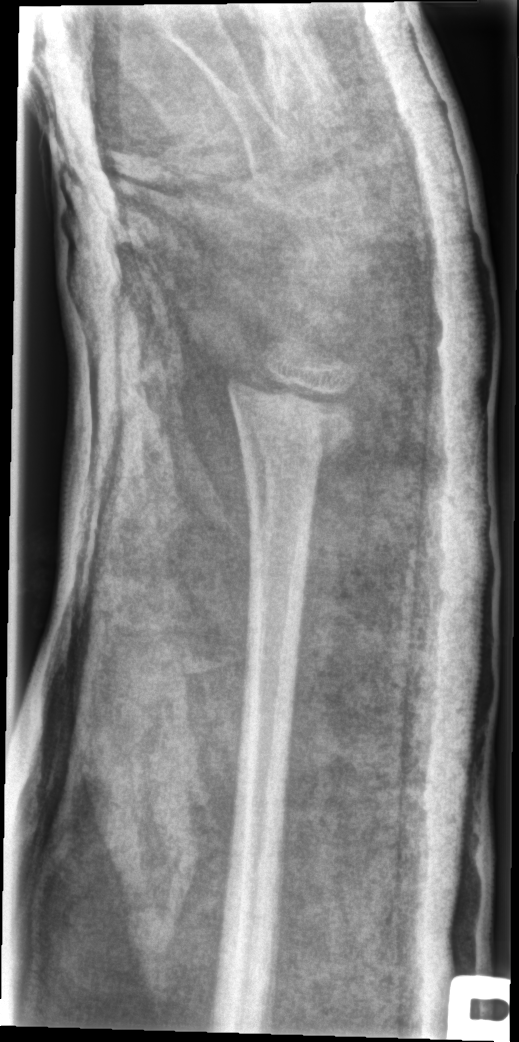 R wrist X-ray | lat projection | pediatric patient (male, age 8.8).
bone fracture: <224,364>-<358,472>